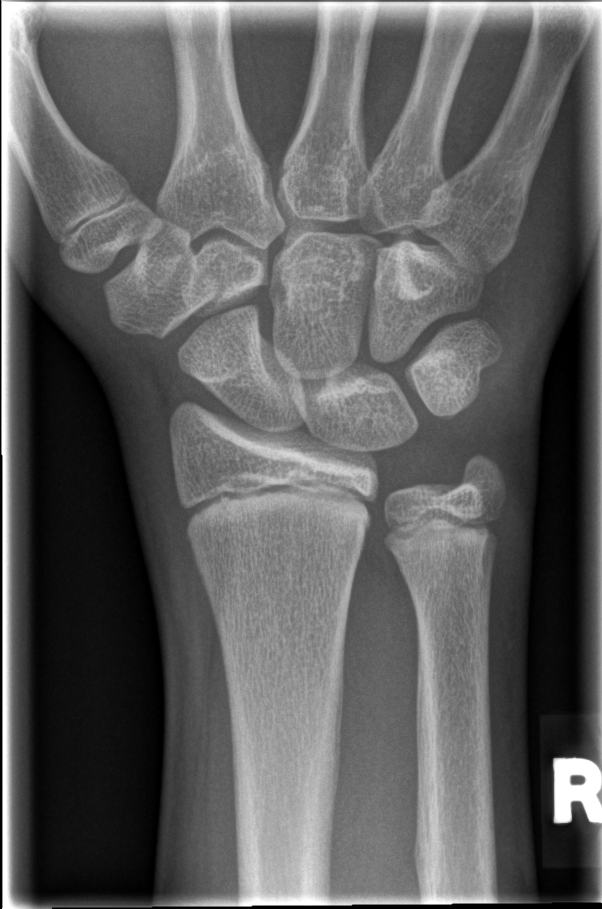 PA view, Rt wrist plain film, 15.7y M, detector: Siemens, image 86.7 mm wide.
Q: Is there a fracture?
A: No fracture bounding box